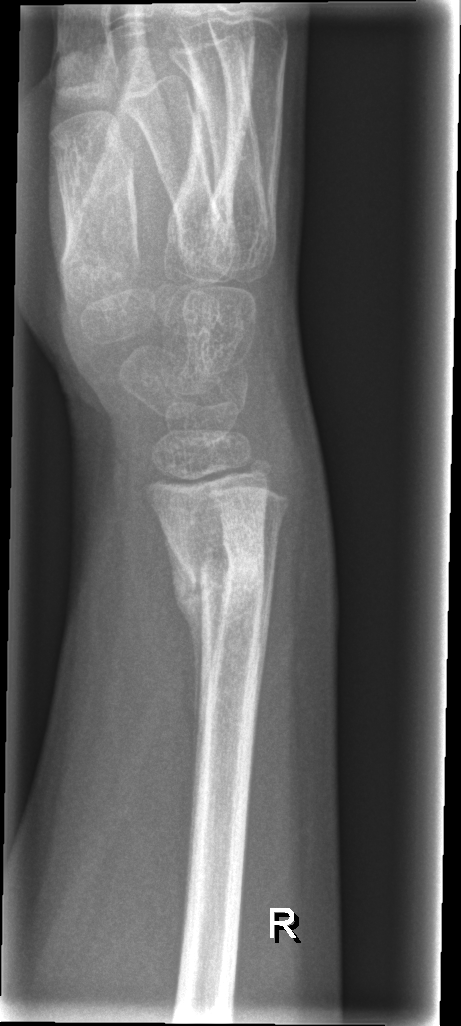

Lat view · right wrist XR · female, 6.4 yo
Bone fracture — [x1=165, y1=536, x2=278, y2=638].
Decreased bone density (osteopenia).
One periosteal reaction at [x1=159, y1=521, x2=207, y2=790].